PA projection, Lt wrist X-ray, image width 92.7 mm —
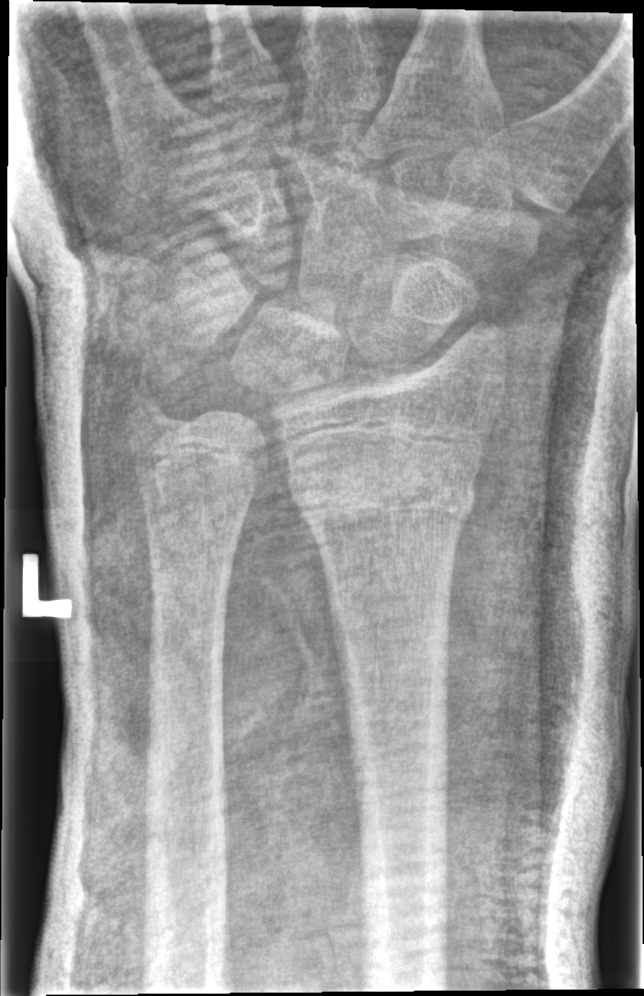
FINDINGS: AO/OTA classification: 23r-M/3.1; 23u-E/7. Bone fracture: <284,458>-<479,549>.